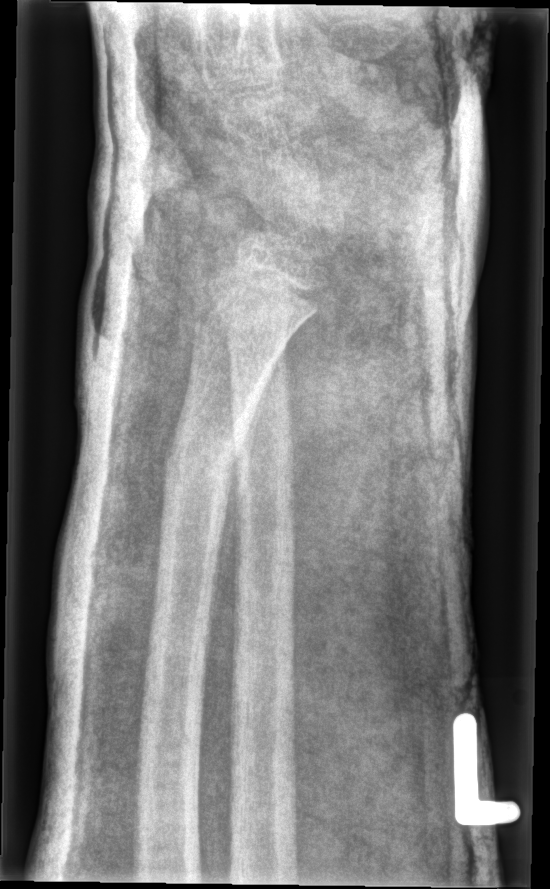

L pediatric wrist radiograph | lat | cast present | 550 x 889 px
One Fx at (158, 415, 250, 504). AO code 23-M/2.1.